R pediatric wrist radiograph · lat view · pediatric patient (boy, age 15.5) · 629 by 1302 pixels: 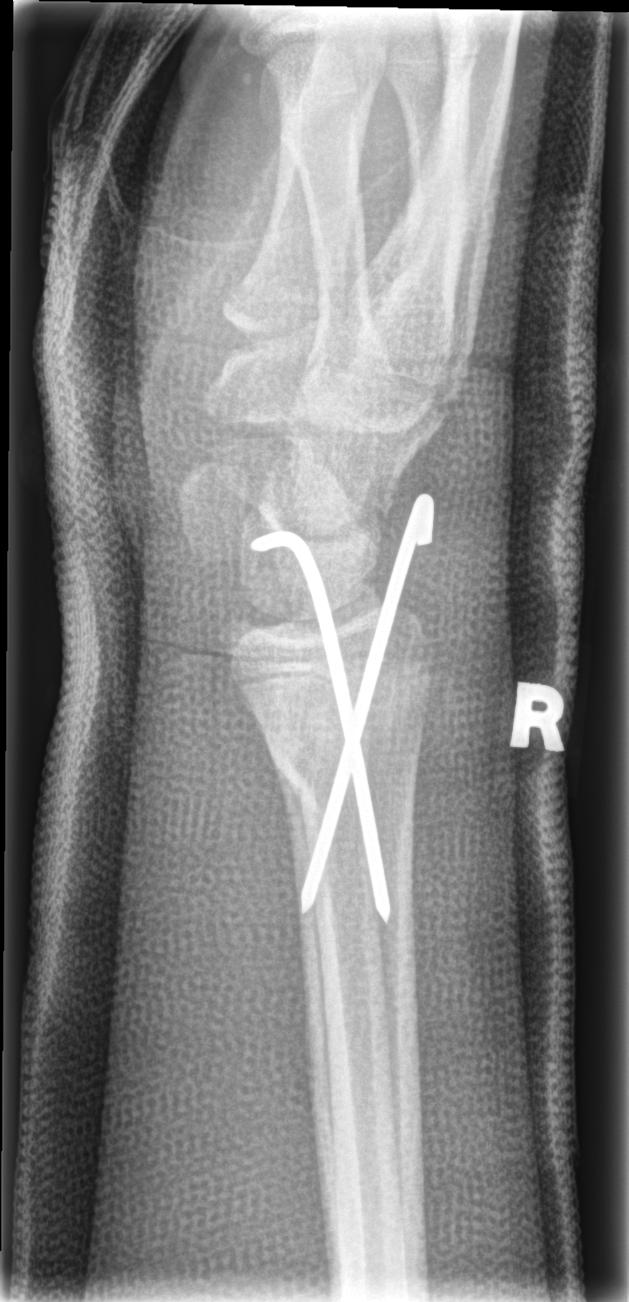 - Pixel coordinates, top-left origin, xyxy.
- AO/OTA classification: 23r-M/3.1; 23u-E/7.
- One hardware at [x1=248, y1=478, x2=446, y2=941].
- Fx — [x1=259, y1=690, x2=429, y2=817].